R wrist XR, lat projection, girl, 1.6 yo.

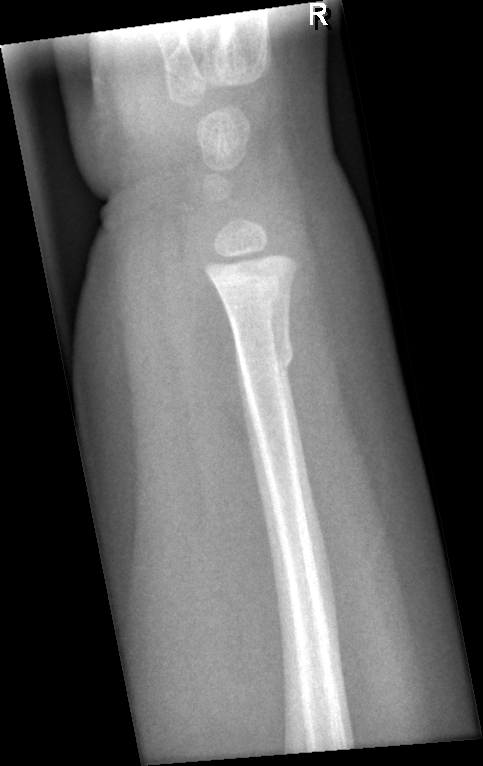 (pixel coordinates, top-left origin, xyxy)
Q: Any fracture seen?
A: Bone fracture: (left=231, top=335, right=298, bottom=383)
Q: Is there soft-tissue abnormality?
A: Soft tissue abnormality identified at (left=281, top=222, right=404, bottom=480)